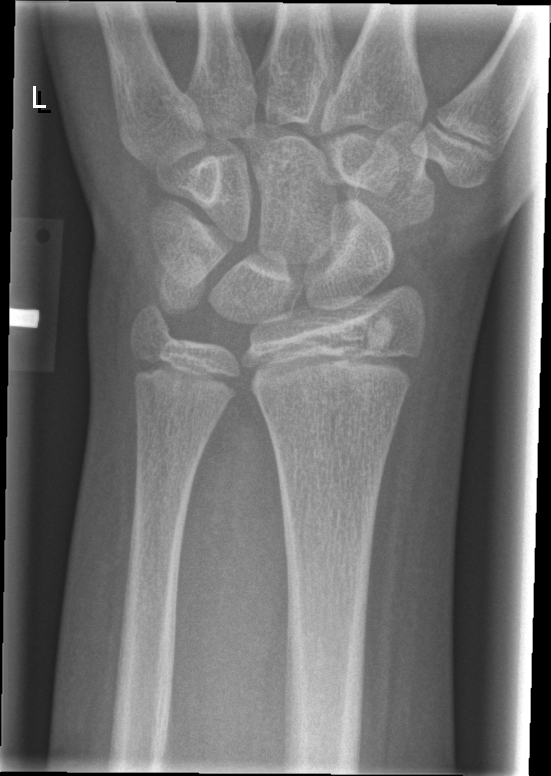

L wrist X-ray · PA · girl, 11.2 yo · index exam.
No fracture bounding box.